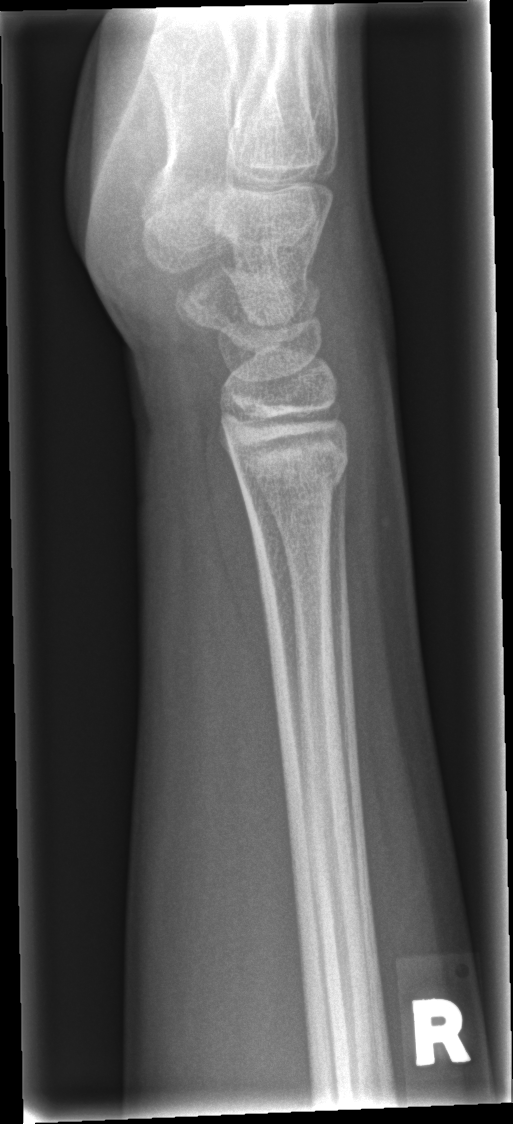 Lateral · right wrist plain film · boy, 13.1 yo · initial study · 513x1124 —
Fx identified at 230,448,350,504.